Rt wrist plain film; PA/AP view; boy, 14.1 yo 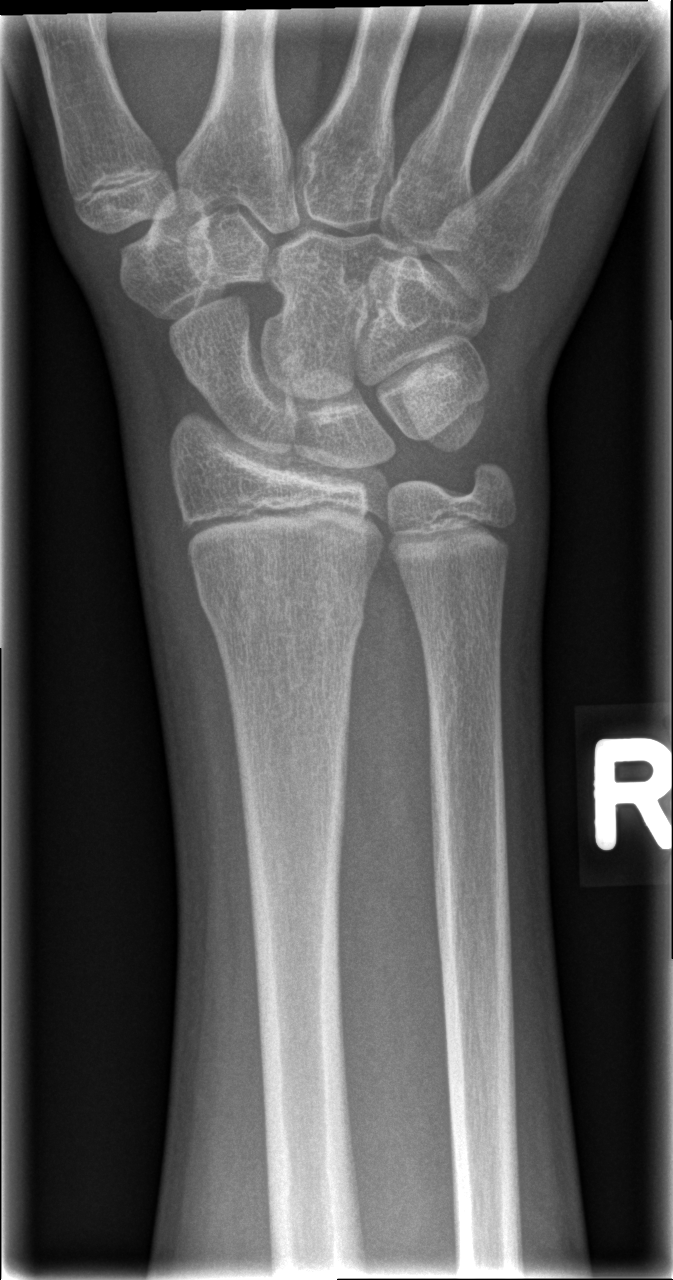 {"ao": "23r-M/2.1", "fracture": "[x1=202, y1=570, x2=374, y2=645]"}